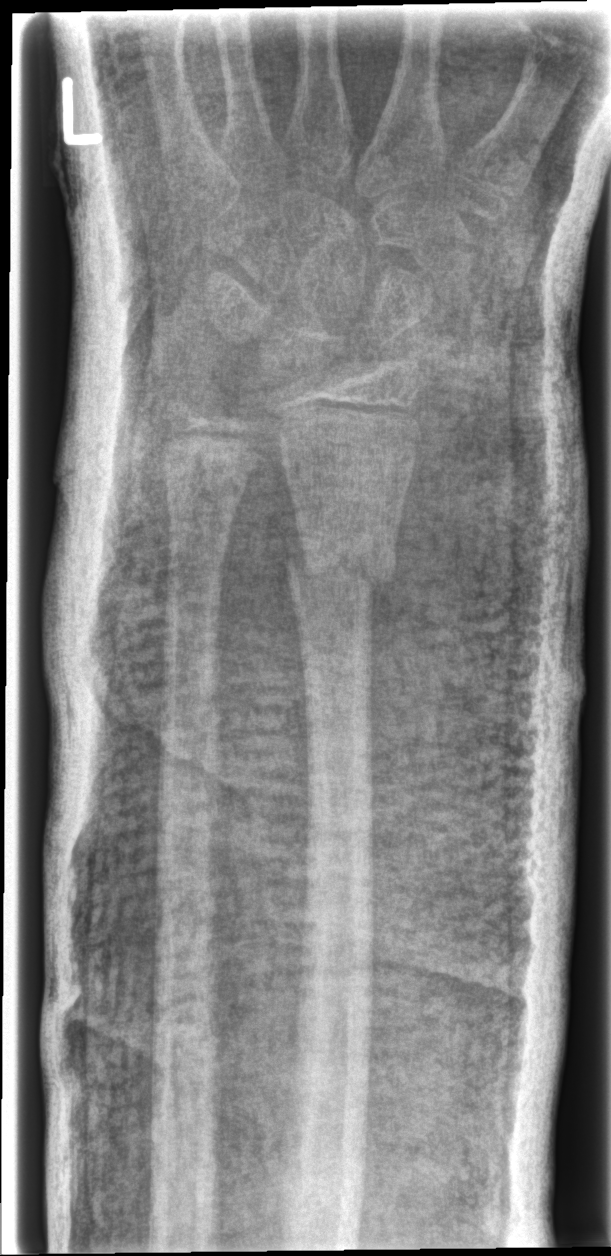
Posteroanterior view | Lt pediatric wrist radiograph | 9.7-year-old girl | 611 by 1256 pixels:
Q: AO code?
A: AO/OTA classification: 23r-M/3.1
Q: Fracture present?
A: Fracture: (279, 530, 403, 603)